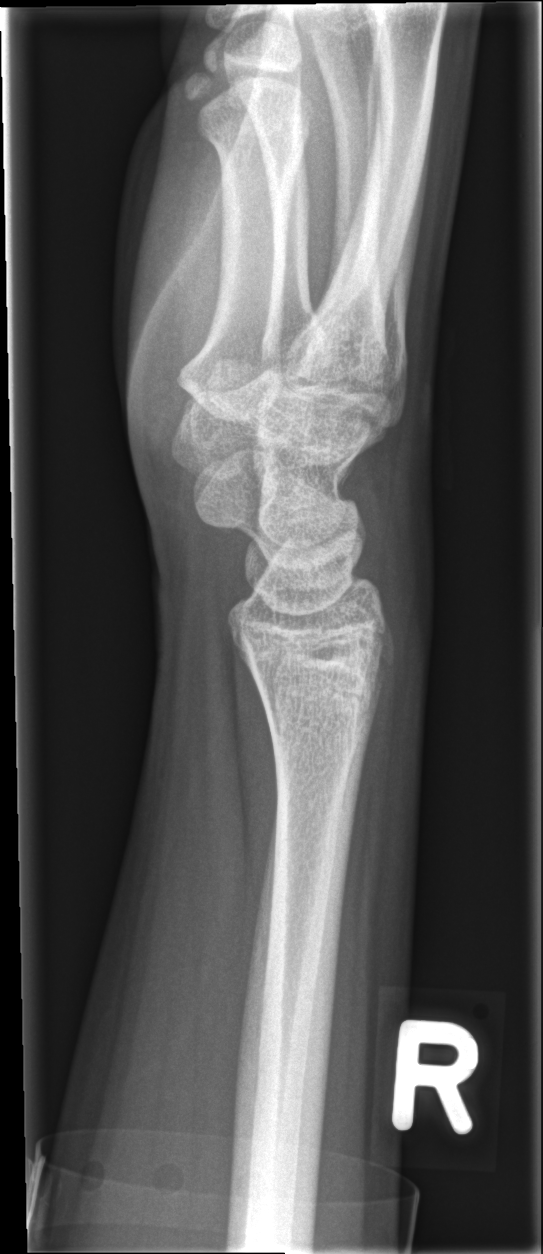

Lat view | right wrist plain film | pediatric patient (girl, age 14.2).
* No fracture bounding box.